Right wrist X-ray · AP view:

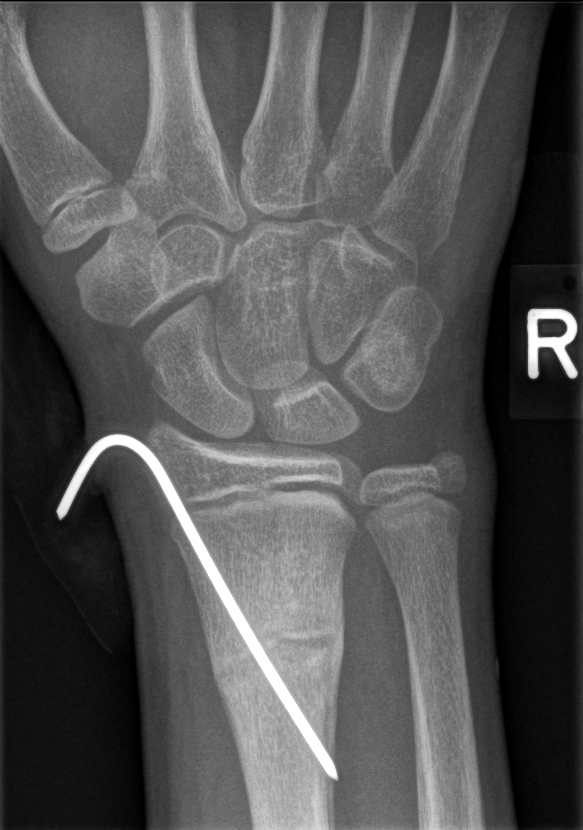
Bone fracture: (left=200, top=609, right=352, bottom=724)
Osteopenia: present
AO code: 23r-M/3.1
Periosteal reaction: 1 @ (left=322, top=593, right=345, bottom=830)
Metallic implant: 1 @ (left=54, top=422, right=346, bottom=787)